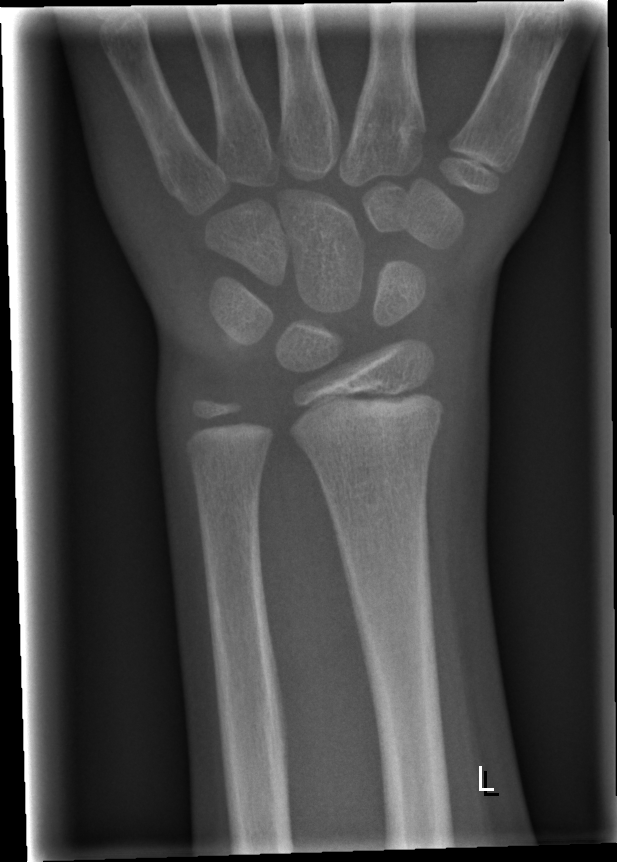 L plain radiograph of the wrist; frontal projection; 8.1-year-old female; acquired on Siemens
Fx present but not clearly seen in this view.